Rt pediatric wrist radiograph | lateral | image 62.8 mm wide.
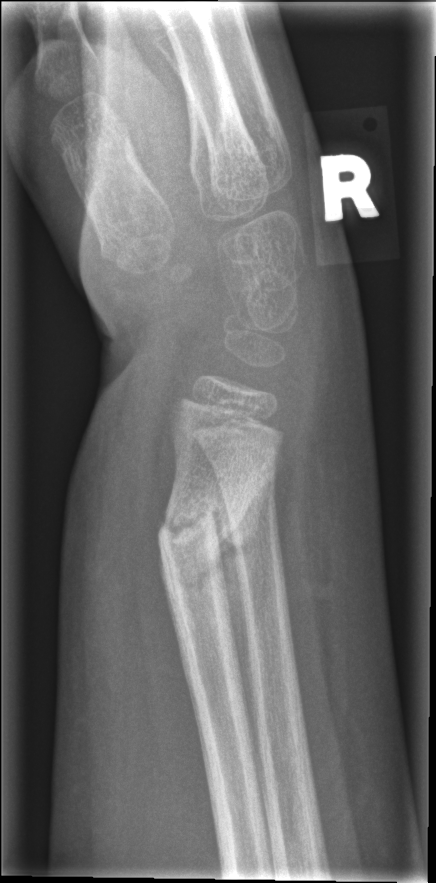

Findings: (bounding boxes in image-pixel xyxy) Bone fracture: 153,483,263,568. Osteopenia. AO/OTA classification: 23-M/3.1. Periosteal reaction — 214,452,278,708.